Lat | right wrist pediatric wrist radiograph —
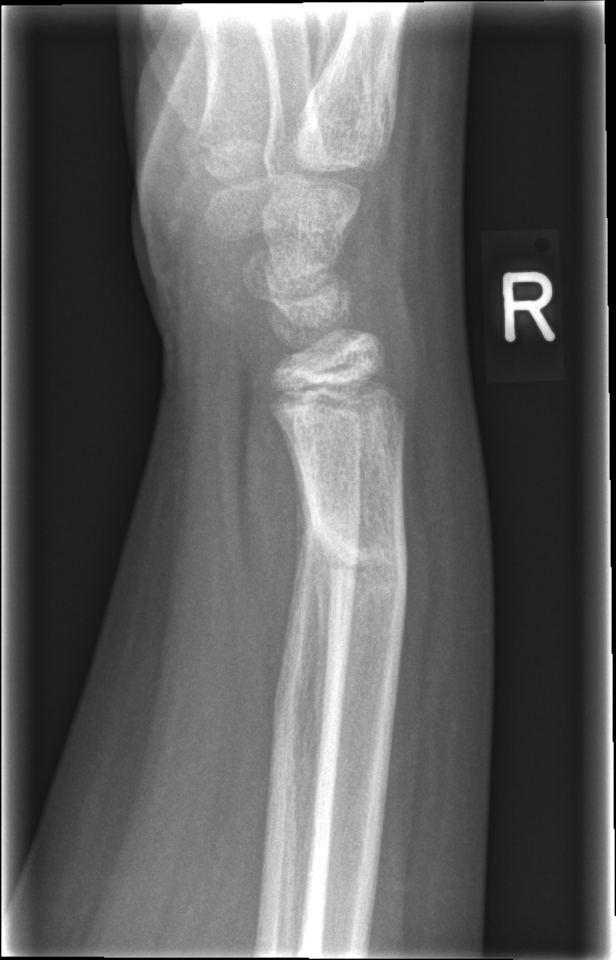

Q: Is there a fracture?
A: One fracture at [297, 505, 412, 609]
Q: AO code?
A: Fracture classified AO/OTA 23-M/2.1
Q: Locate any periosteal reaction.
A: Periosteal thickening identified at [313, 536, 332, 733]